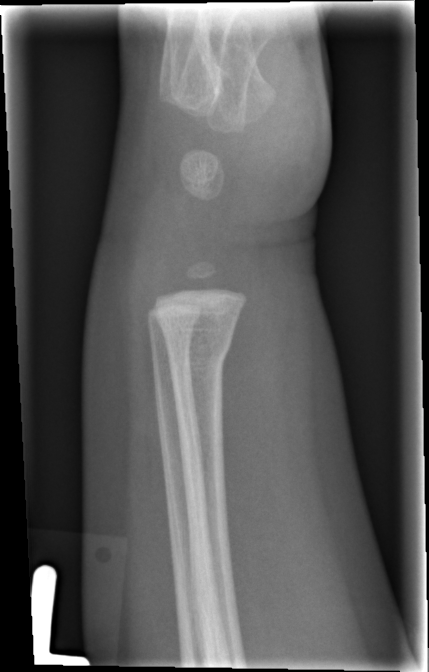
Lateral view, left wrist pediatric wrist radiograph, pediatric patient (boy, age 2.1), initial study —
Pixel coordinates, top-left origin, xyxy.
One bone fracture at <161,328>-<237,383>.